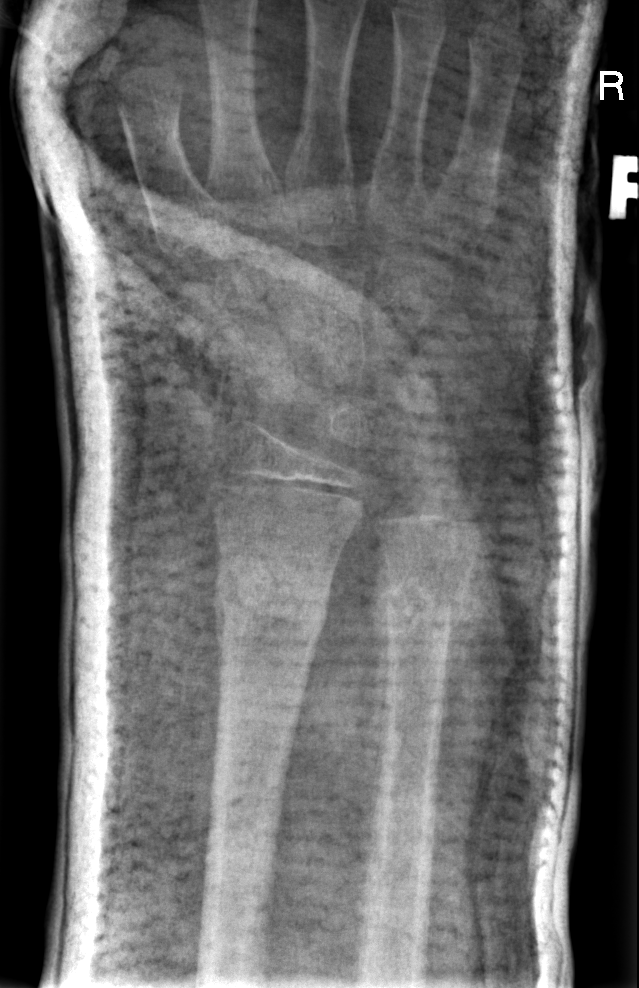

Right wrist XR · AP view · 7.4y M · image size 639x988.
Findings: (coordinates are [x1, y1, x2, y2] in image pixels) Fx identified at (left=209, top=549, right=335, bottom=645); (left=374, top=571, right=468, bottom=649).